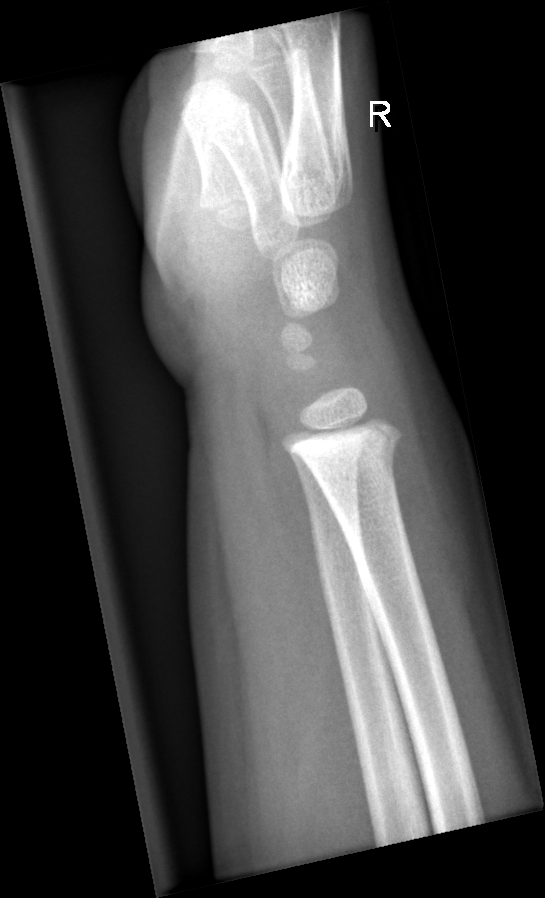 Right wrist X-ray; lateral; initial study; detector: Siemens
Coordinates are [x1, y1, x2, y2] in image pixels.
One fracture at 282,413,406,466.